R plain radiograph of the wrist | PA projection | pediatric patient (boy, age 6) | initial study
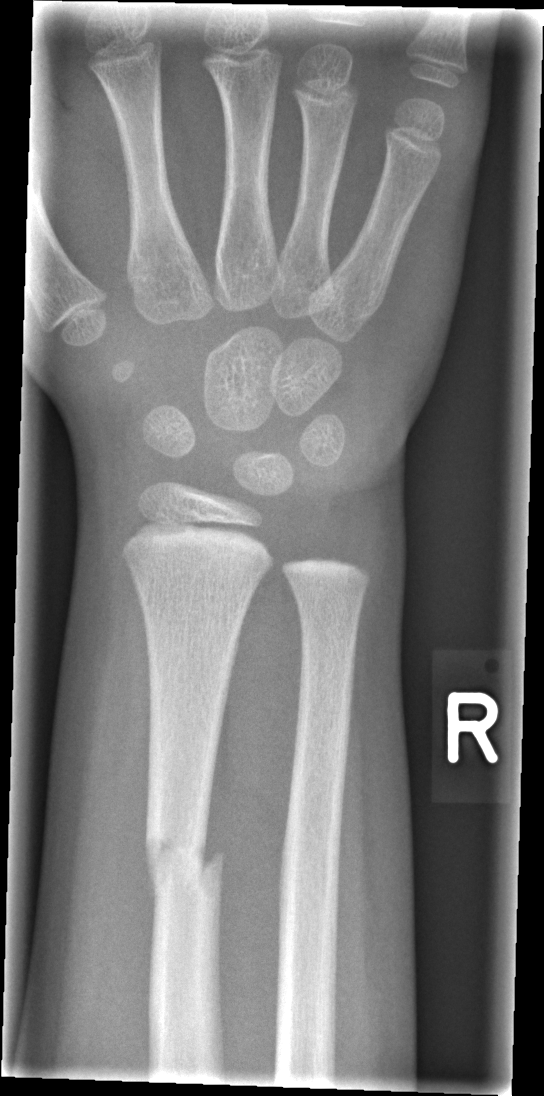

(bounding boxes in image-pixel xyxy)
Fx = 1 @ <139,826>-<227,893>
AO code = 22r-D/4.1